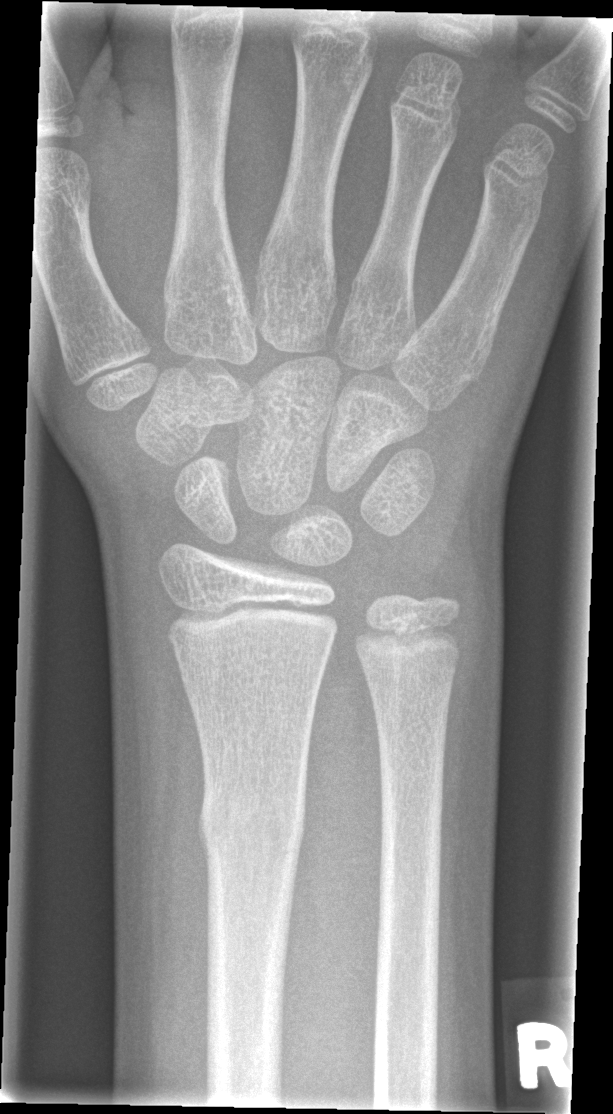
AP projection · right wrist plain film · 10.6-year-old male · 613 x 1114 px:
- One bone fracture at (195, 768, 308, 871).
- Fracture classified AO/OTA 23-M/2.1.